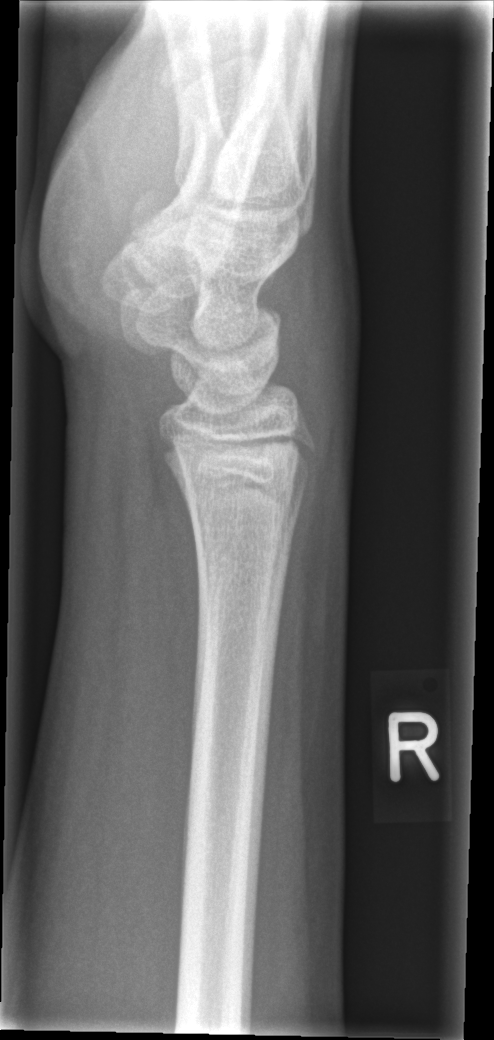

Right wrist radiograph | lateral projection | age 13.1 y, girl | index exam
Fx = none labeled